AP projection | left wrist X-ray:

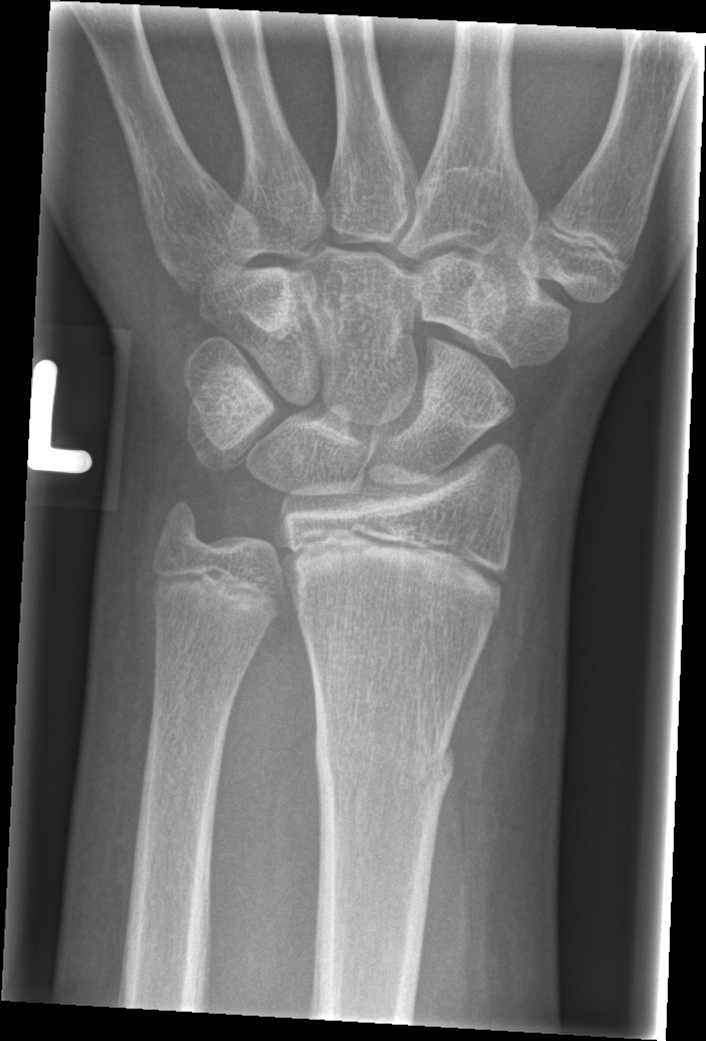 FINDINGS — One Fx at (312, 715, 457, 813).